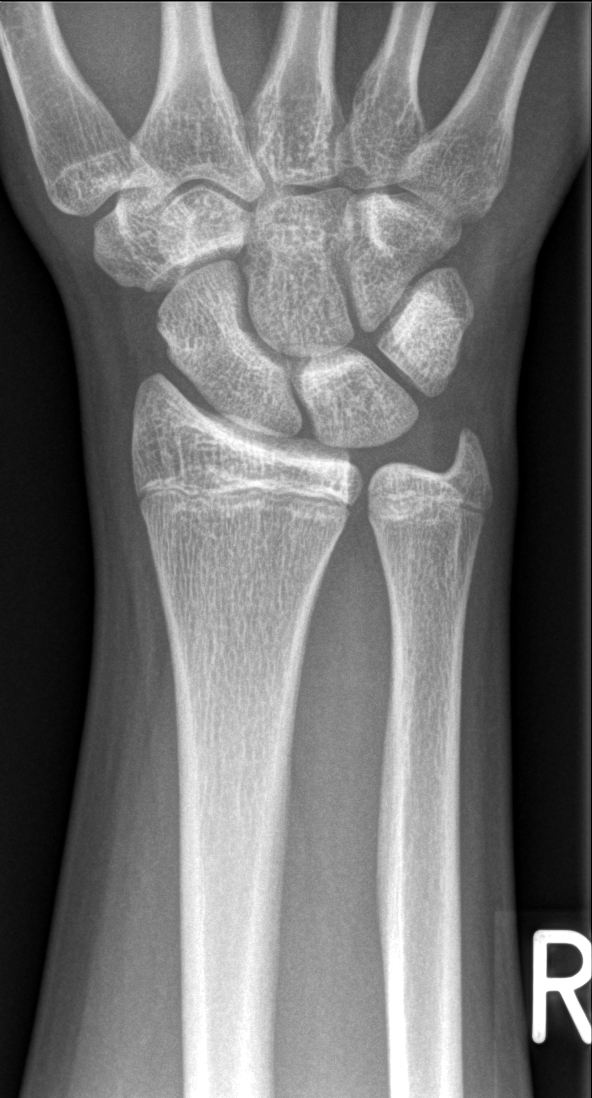

Right wrist radiograph | AP view | image size 592x1098:
Findings: No fracture bounding box.